R wrist radiograph · lat · girl, 15.9 yo · acquired on Siemens · image width 81.5 mm · 566x1216 — 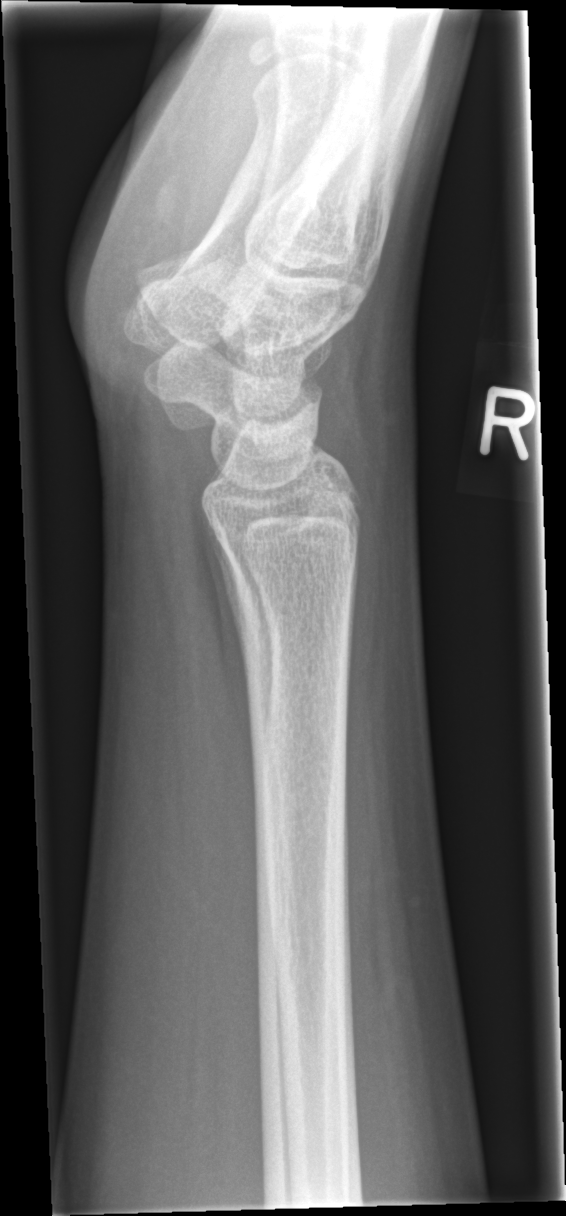

fracture: none labeled